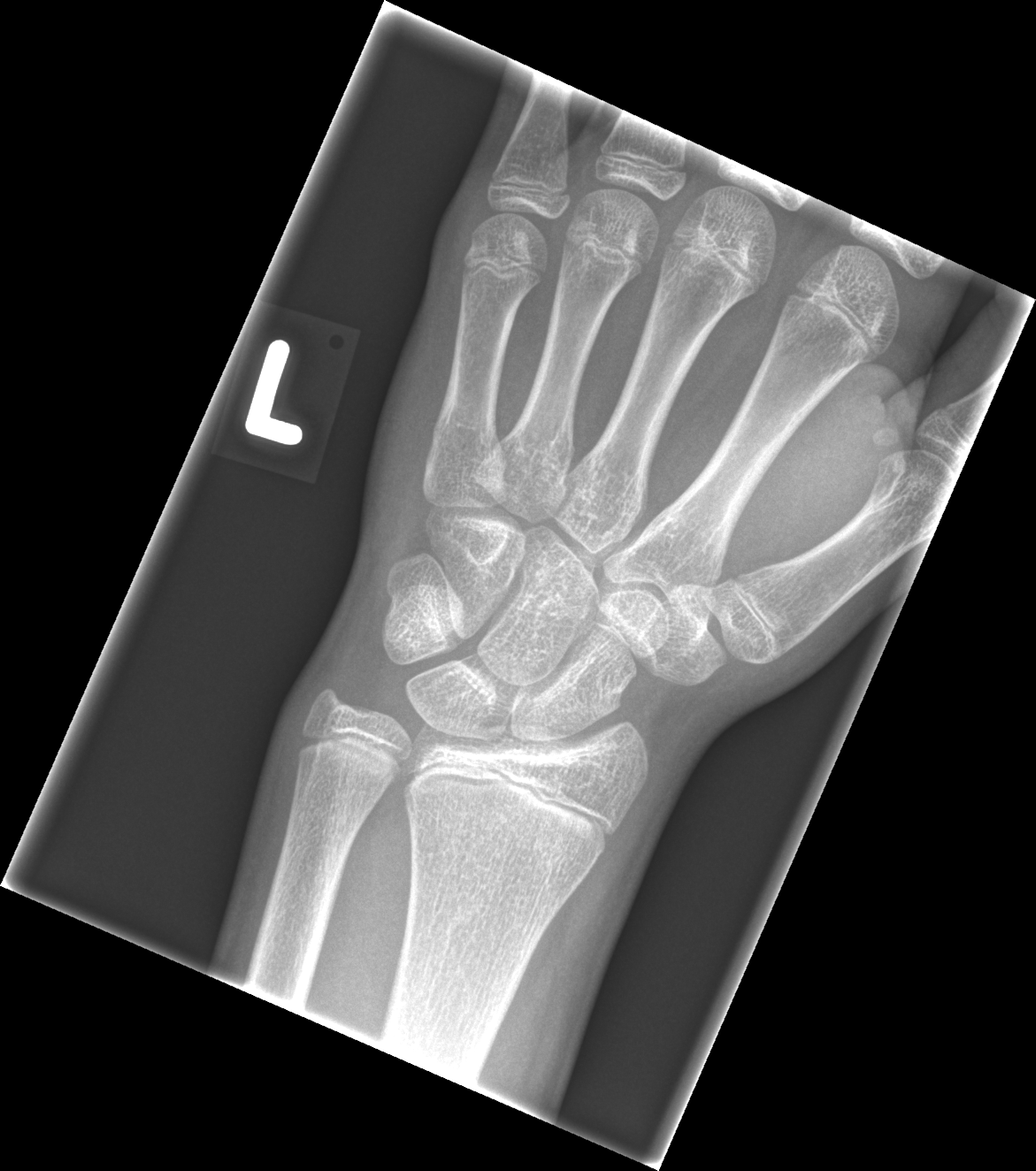
Left wrist XR | posteroanterior view:
Fracture: none labeled.